Lat projection | L wrist radiograph | 9.1-year-old male | detector: Siemens | 604 x 1215 px.
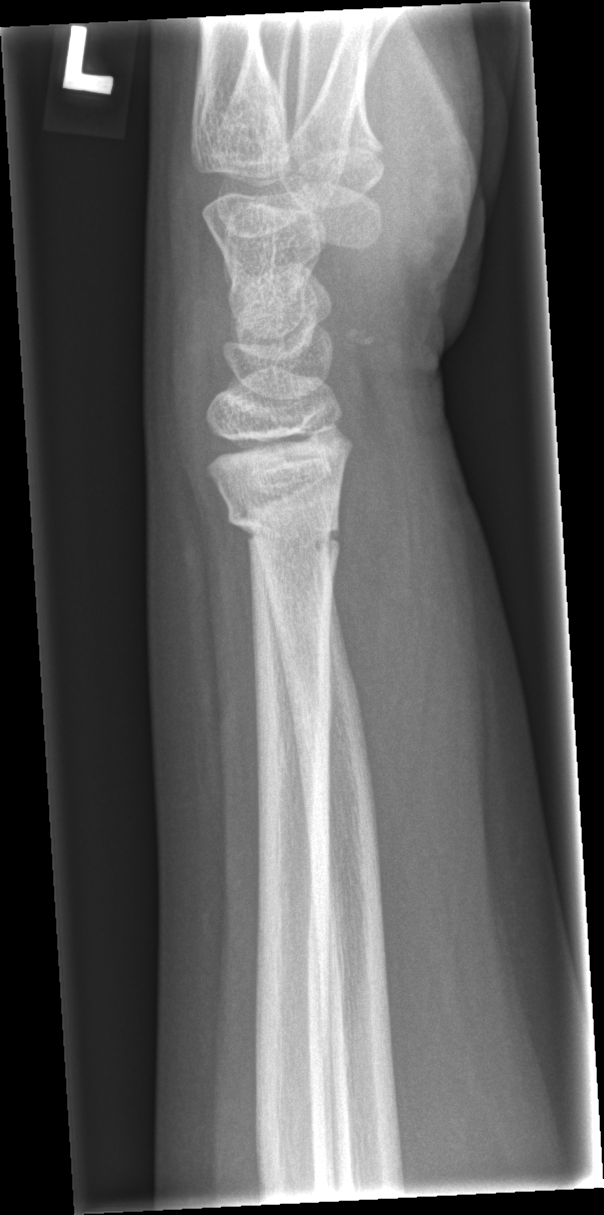
positive pronator fat-pad sign: 1 @ (left=334, top=421, right=405, bottom=782)
soft-tissue finding: 1 @ (left=343, top=378, right=498, bottom=857)
bone fracture: (left=222, top=493, right=344, bottom=557)